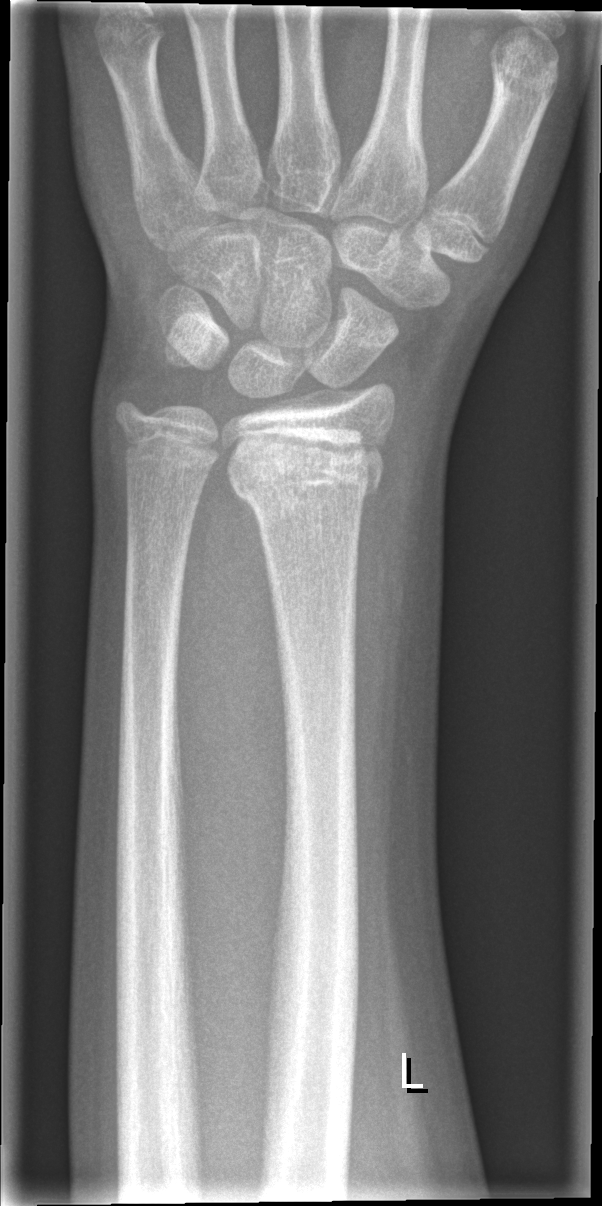

L plain radiograph of the wrist; posteroanterior projection; presentation radiograph —
AO code 23r-E/2.1. Bone fracture identified at 229 434 384 512.